Frontal view | right wrist X-ray | girl, 11.5 yo.
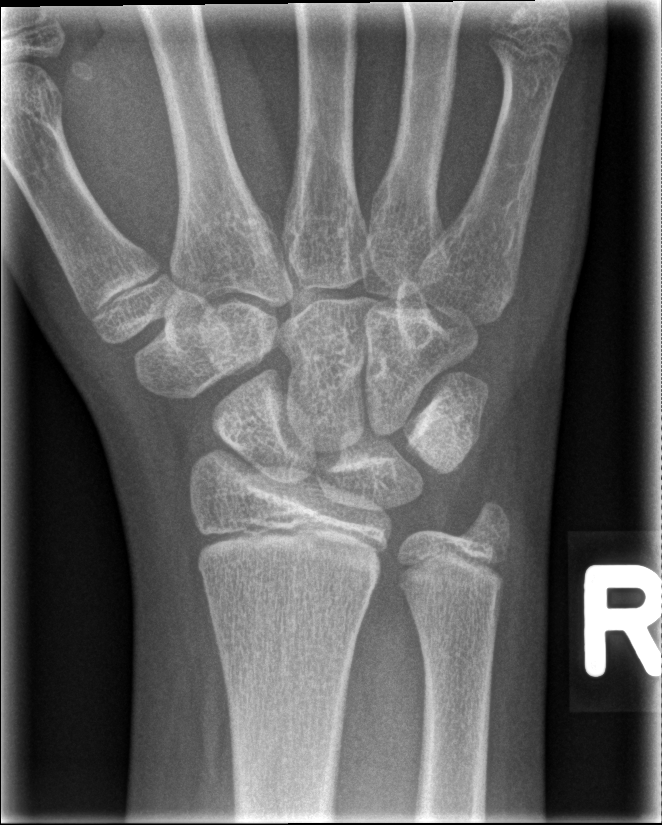

Fracture: none labeled